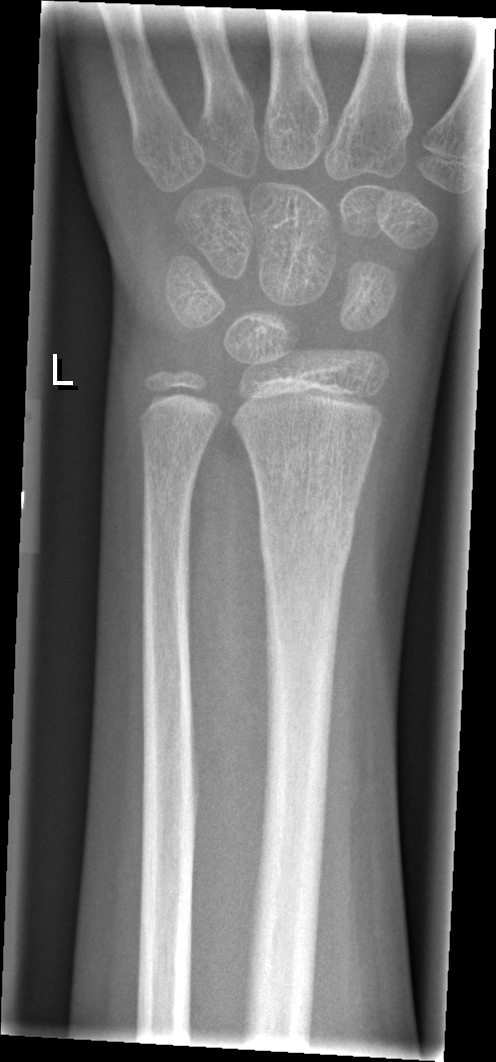
Posteroanterior view · Lt wrist XR · 9.5y M · index exam · detector: Siemens.
Boxes as x1,y1,x2,y2 (top-left / bottom-right, pixel units).
One Fx at 255 500 357 576.
AO/OTA classification: 23r-M/2.1.